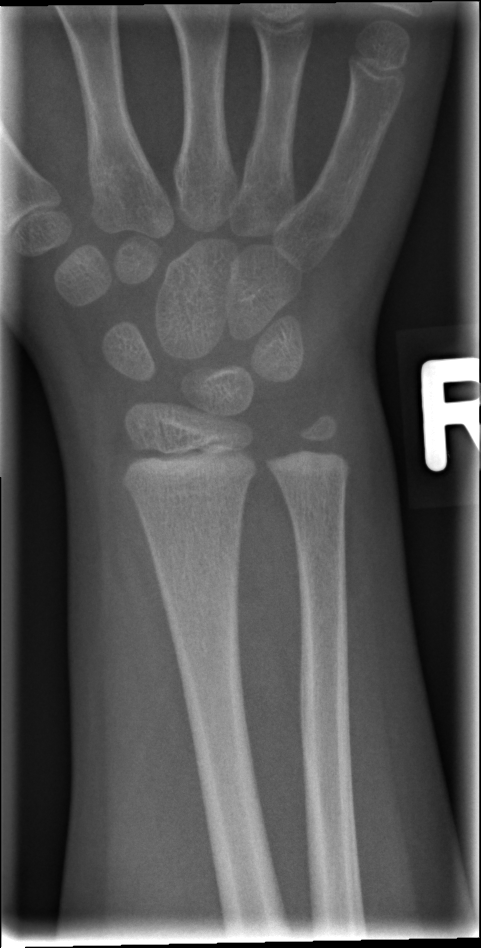 Right wrist radiograph · PA/AP · 5.7-year-old girl —
Fx = none labeled